Frontal | left wrist pediatric wrist radiograph | boy, 6.5 yo | presentation radiograph | acquired on Siemens — 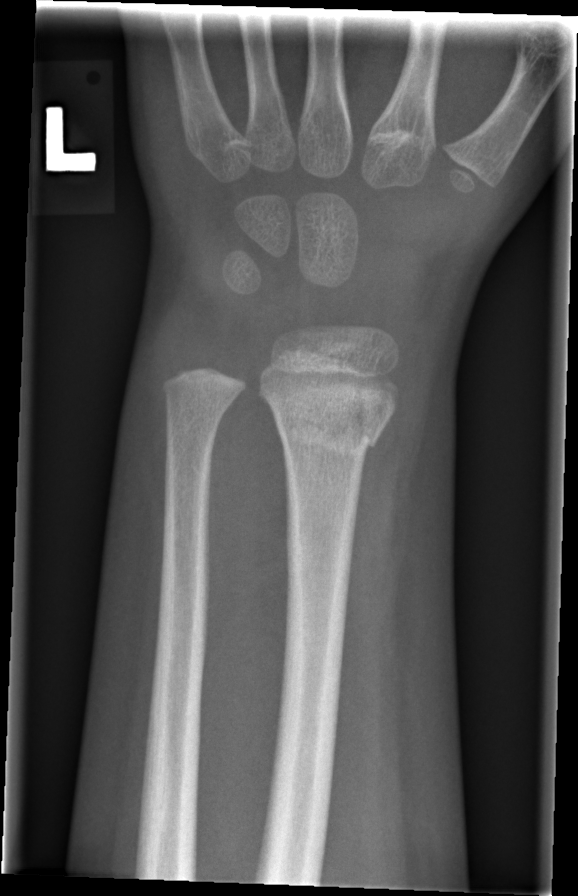

(pixel coordinates, top-left origin, xyxy)
bone fracture: 1 @ (262, 381, 402, 461)
AO code: 23r-M/3.1